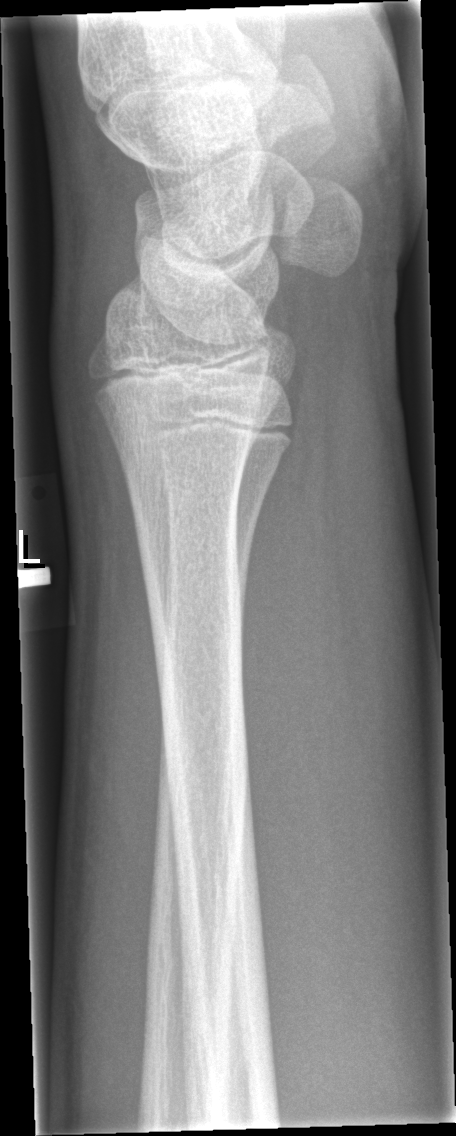

Left wrist plain film; lateral; 65.7 mm image width:
No Fx annotated.